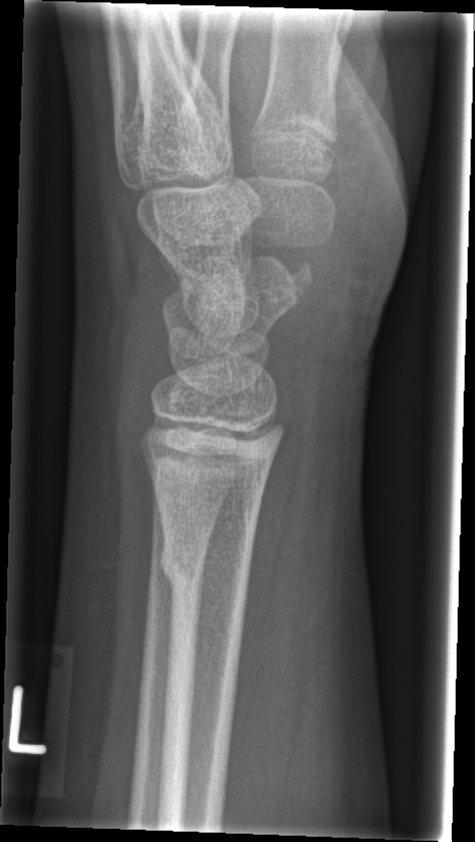 L pediatric wrist radiograph | lateral | presentation radiograph.
Q: Any fracture seen?
A: Fx identified at [x1=157, y1=535, x2=256, y2=599]
Q: AO code?
A: AO/OTA classification: 23r-M/2.1